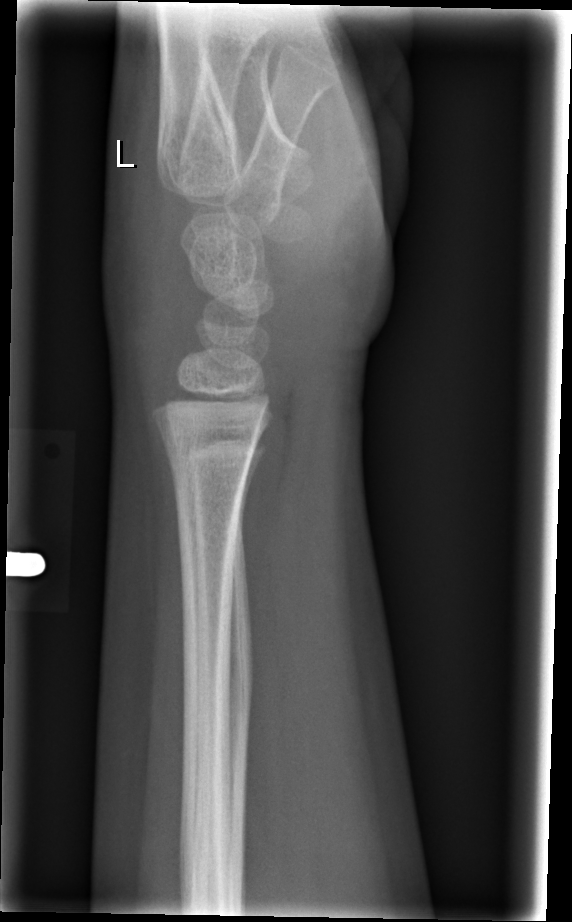 Lat projection | Lt wrist plain film.
bone fracture = none labeled